Right wrist plain radiograph of the wrist | lat projection

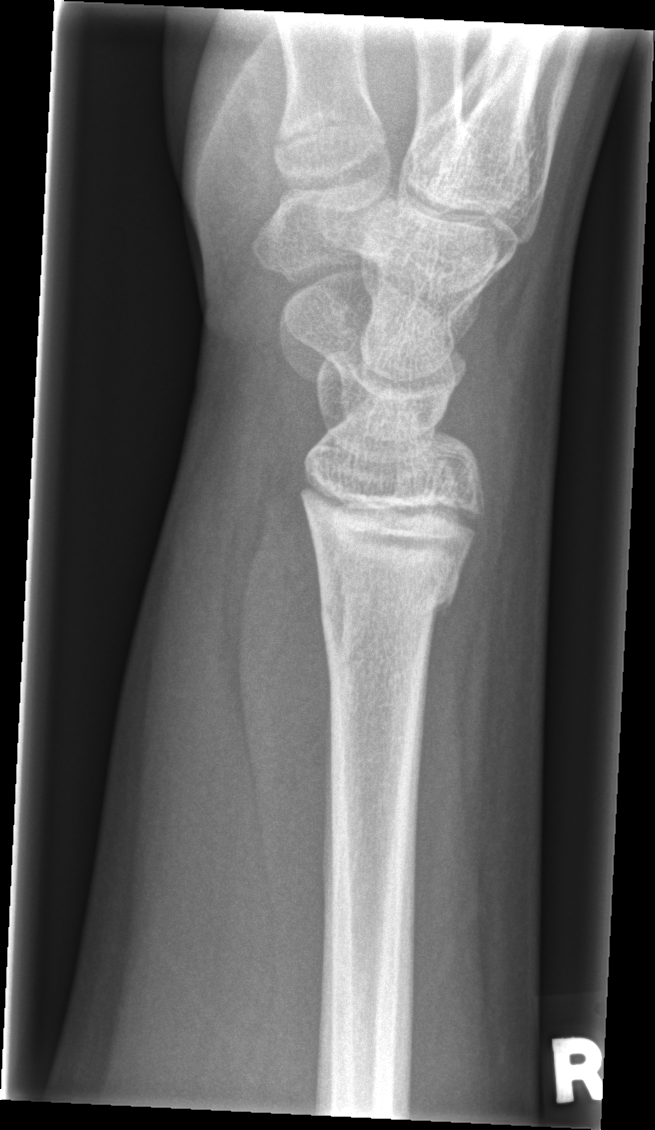 (boxes as x1,y1,x2,y2 (top-left / bottom-right, pixel units))
AO classification: 23r-M/2.1; 23u-E/7
Positive pronator fat-pad sign: 230,468,339,1048
Fx: 315,549,463,637